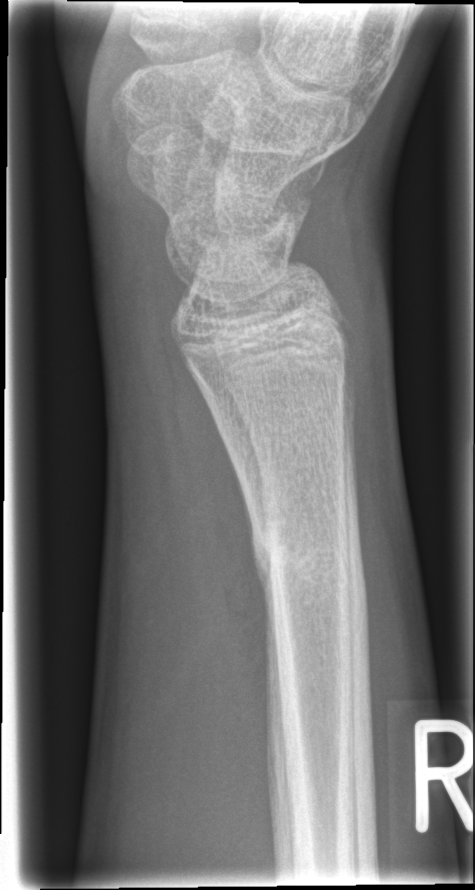

Rt plain radiograph of the wrist, lat projection, subsequent exam, Siemens —
Osteopenia = present
Bone fracture = 1 @ (left=247, top=520, right=367, bottom=604)